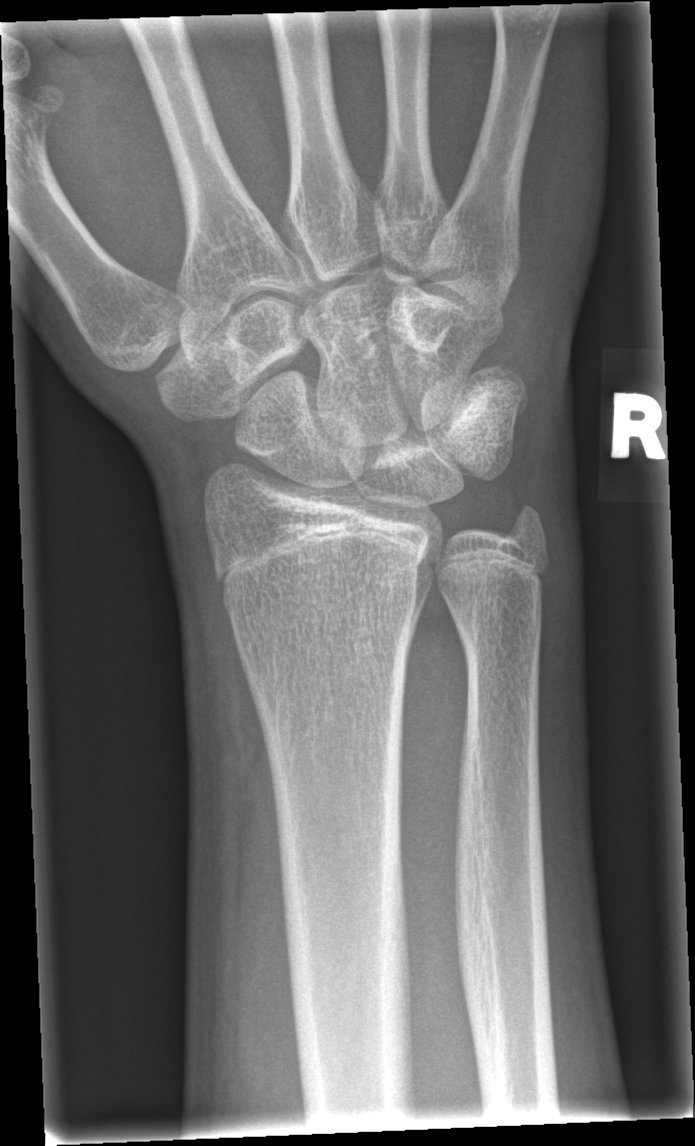 Right wrist radiograph · AP projection · male, 15.3 yo · presentation radiograph · 695 by 1146 pixels:
Fx = none labeled